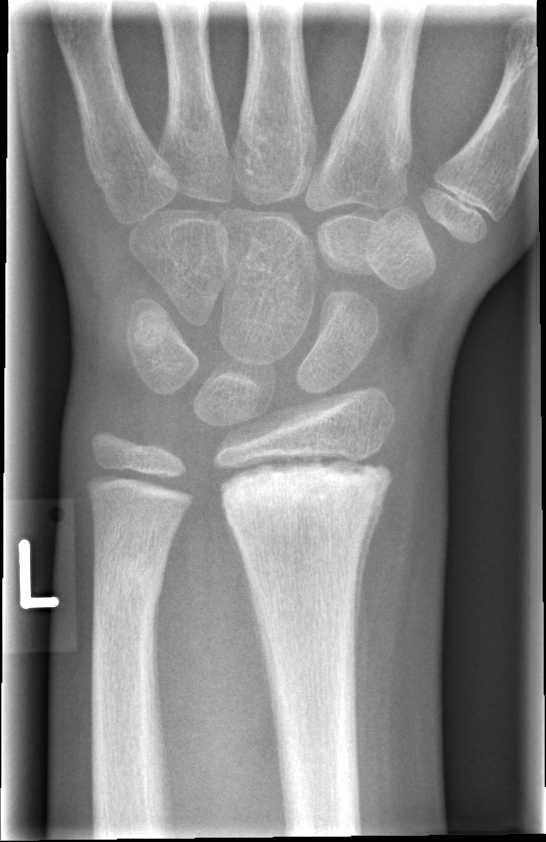 L wrist XR | PA/AP view | age 8.9 y, boy | image width 78.6 mm
Reduced bone mineral density. Fracture classified AO/OTA 23r-E/2.1; 23u-M/2.1. Bone fracture: (215, 441, 398, 548); (90, 547, 169, 614). Periosteal thickening: (354, 476, 392, 675).